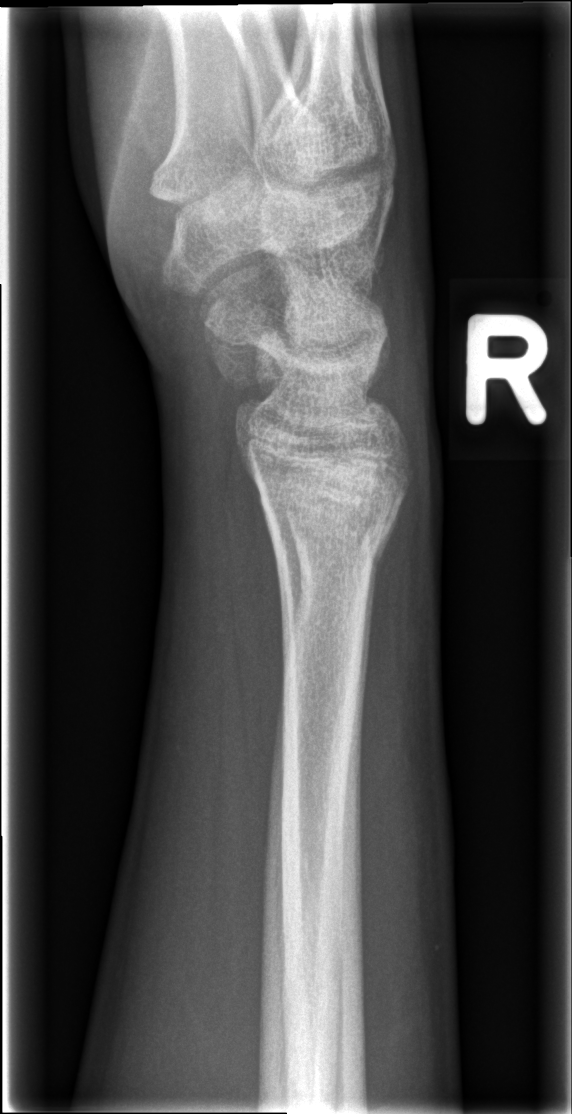 Lat, R pediatric wrist radiograph, image 82.4 mm wide:
Findings: Reduced bone mineral density. Fx: (left=243, top=443, right=414, bottom=578).